Right wrist XR · PA view · age 15.8 y, boy · cast in situ — 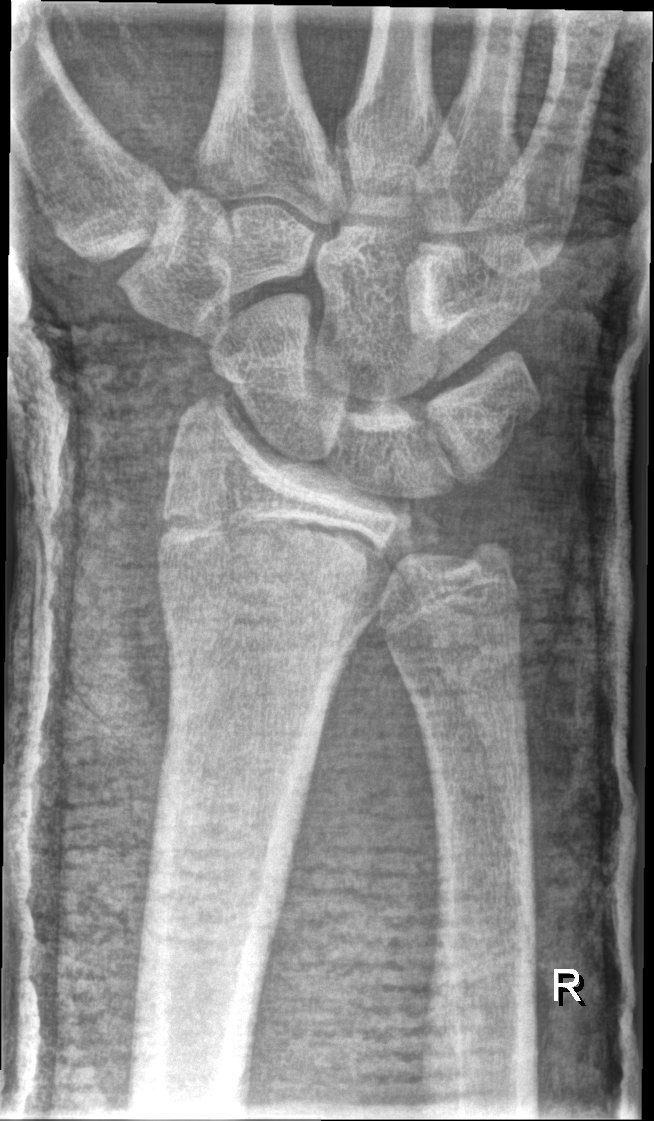
- Boxes as x1,y1,x2,y2 (top-left / bottom-right, pixel units).
- Bone fracture — (left=151, top=486, right=443, bottom=607).